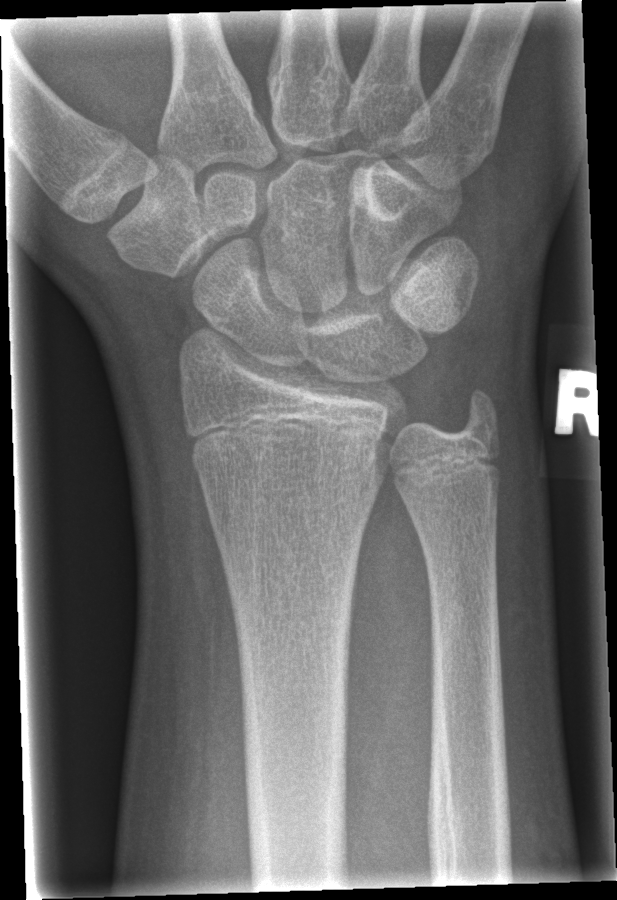
Posteroanterior · R wrist radiograph · 13.9y M:
FINDINGS: Fx: none.